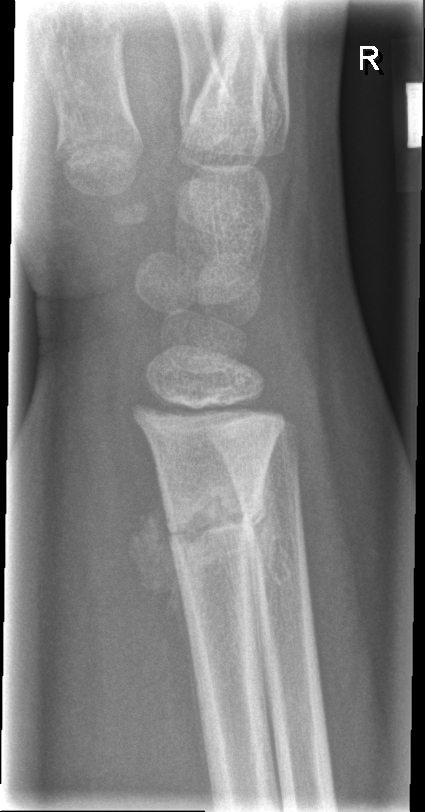
Lateral projection · Rt wrist X-ray · age 7.9 y, boy · follow-up:
FINDINGS — AO/OTA classification: 23r-M/3.1. Periosteal reaction: 122 481 213 795; 248 464 289 719. Fracture: 161 482 274 574. Decreased bone density (osteopenia).